Lat view | Rt plain radiograph of the wrist | index exam | 64.5 mm image width —
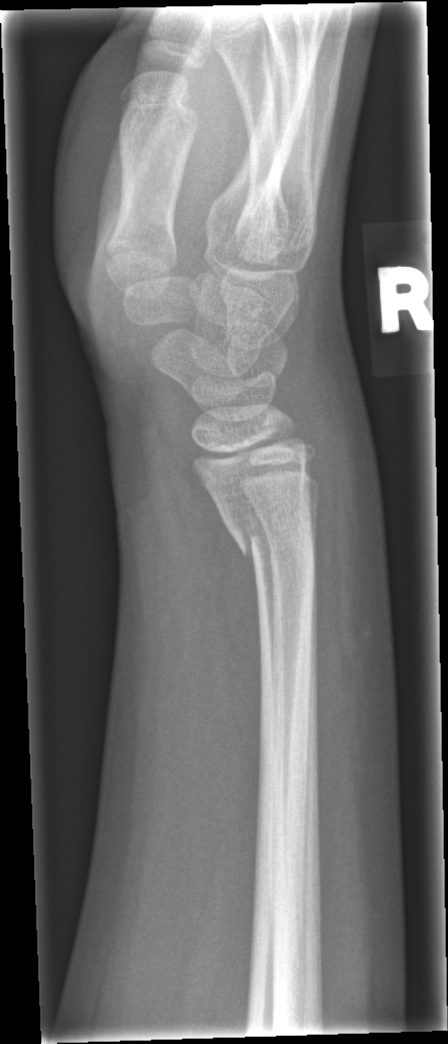 (bounding boxes in image-pixel xyxy)
Q: Locate any fractures.
A: Bone fracture — <218,501>-<318,578>